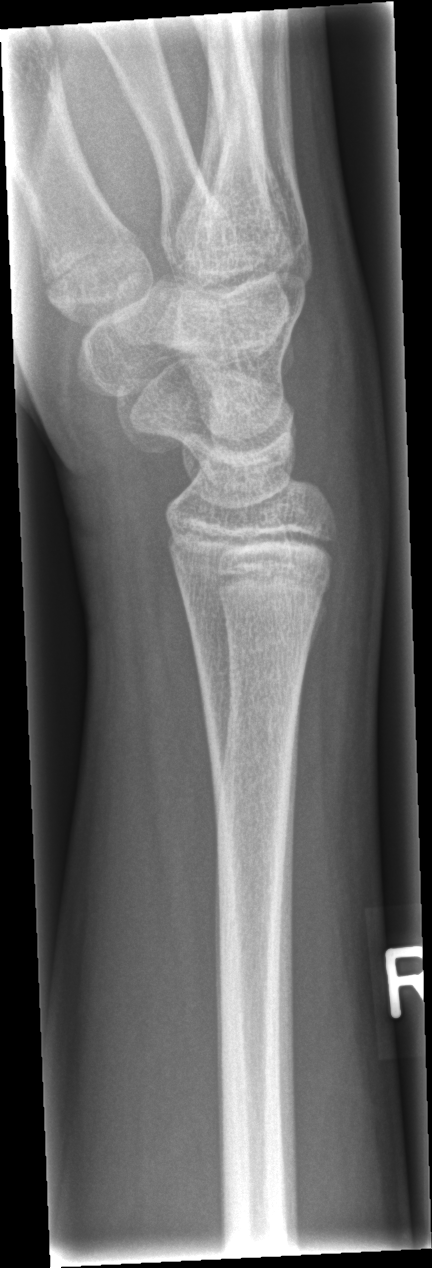
R wrist radiograph, lat view, 14y M:
No fracture annotation.